R plain radiograph of the wrist; lat; pediatric patient (male, age 16.3); follow-up

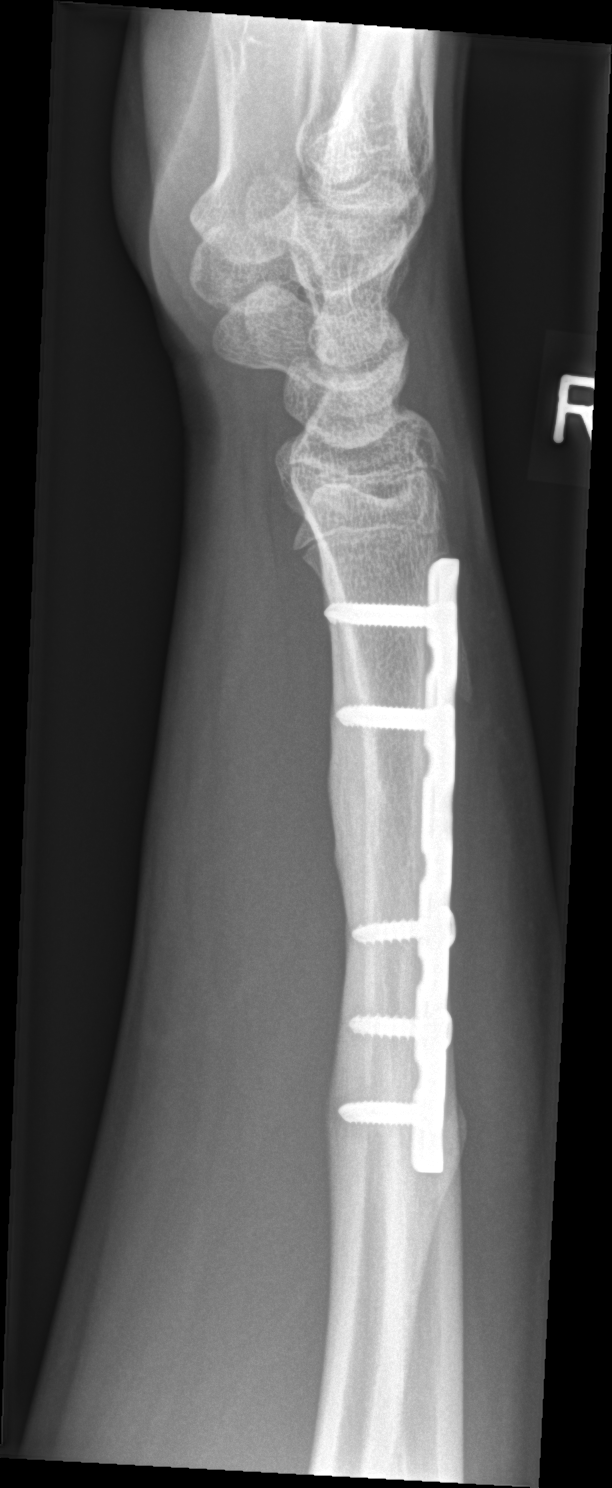
• No fracture annotation.
• Metal identified at 322 555 462 1175.